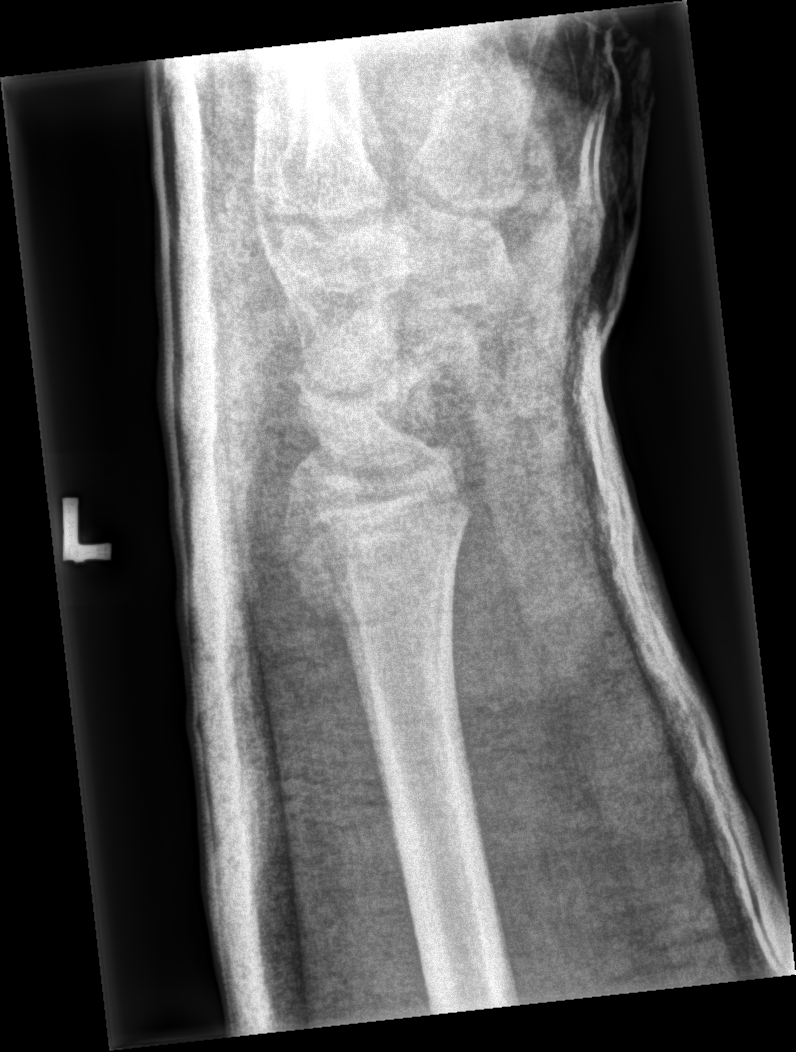

Lateral projection | L wrist XR | boy, 16.5 yo | follow-up | image size 796x1052:
FINDINGS: (boxes as x1,y1,x2,y2 (top-left / bottom-right, pixel units)) Fracture: 275 484 461 628.